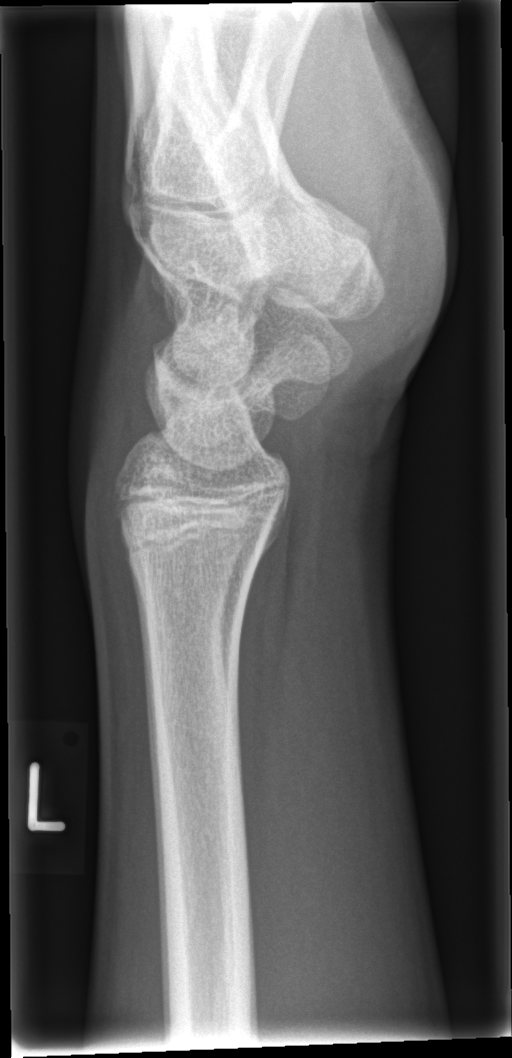

L wrist XR | lat | detector: Siemens.
Bone fracture = none labeled